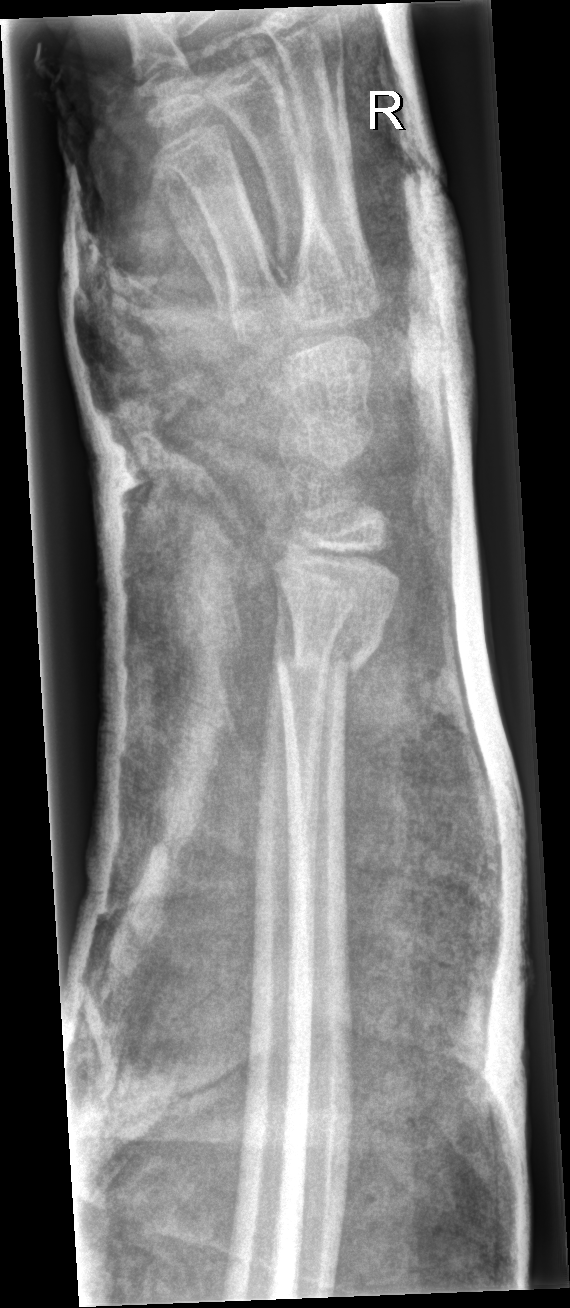
R wrist radiograph · lat view · imaged through cast · Siemens · 570x1308:
* AO/OTA classification: 23r-M/3.1; 23u-M/2.1.
* Fracture: [x1=272, y1=615, x2=387, y2=682].